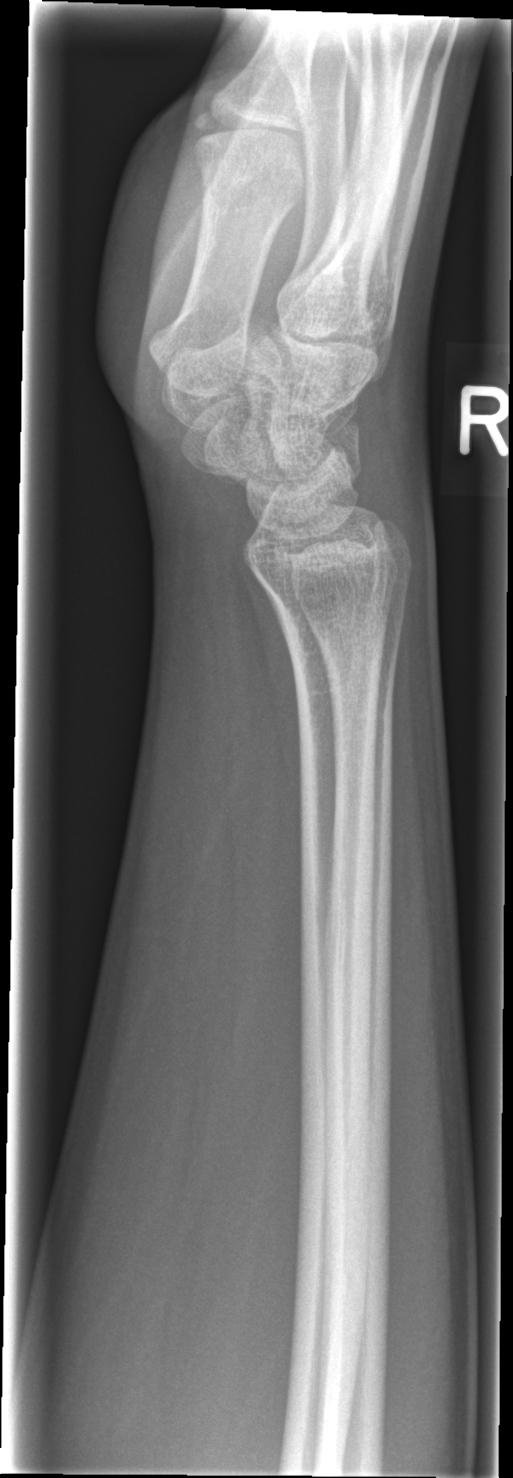 Lat view, right plain radiograph of the wrist, girl, 17.7 yo, acquired on Siemens —
FINDINGS — No fracture labeled.